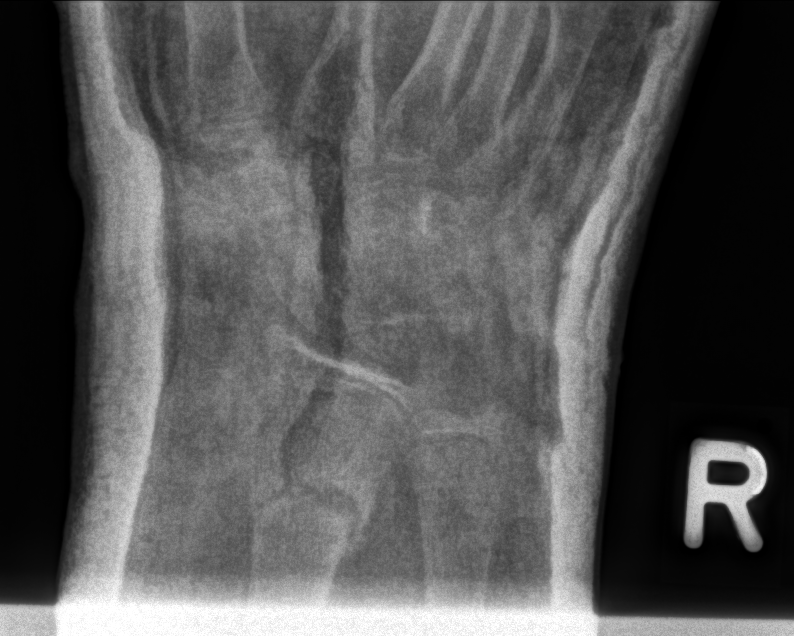

AP projection, right wrist plain film.
AO classification: 23r-M/3.1; 23u-E/7
bone fracture: bbox(239, 443, 381, 565)